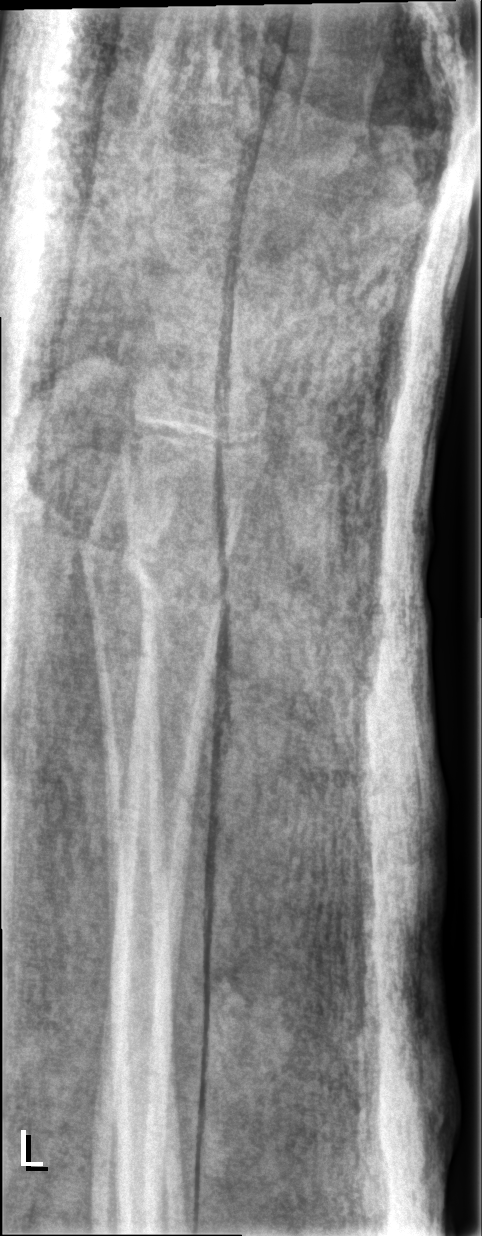 L pediatric wrist radiograph | lateral projection | in cast.
{
  "_coords": "boxes as x1,y1,x2,y2 (top-left / bottom-right, pixel units)",
  "fracture": "2 @ [x1=121, y1=534, x2=236, y2=625], [x1=76, y1=525, x2=160, y2=589]"
}